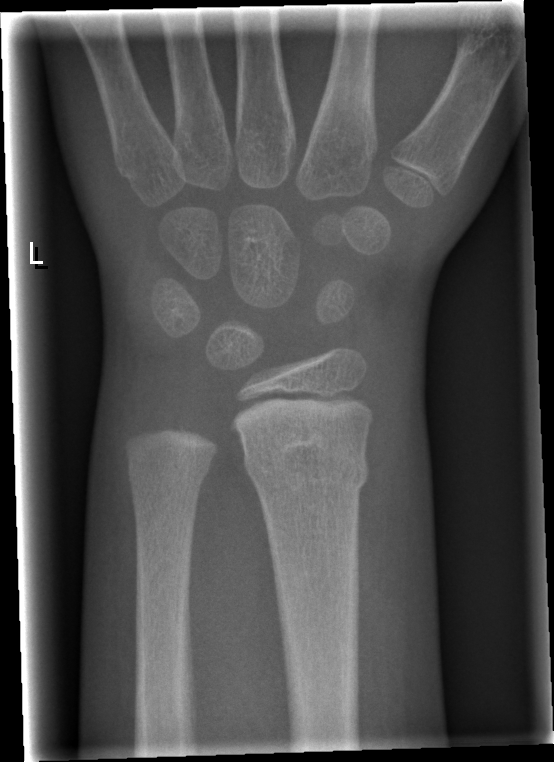 Frontal; L plain radiograph of the wrist; girl, 5.2 yo.
FINDINGS: (boxes as x1,y1,x2,y2 (top-left / bottom-right, pixel units)) Two bone fractures at <241,434>-<371,502> <123,447>-<217,494>. AO code 23-M/2.1.